PA/AP projection | right wrist X-ray 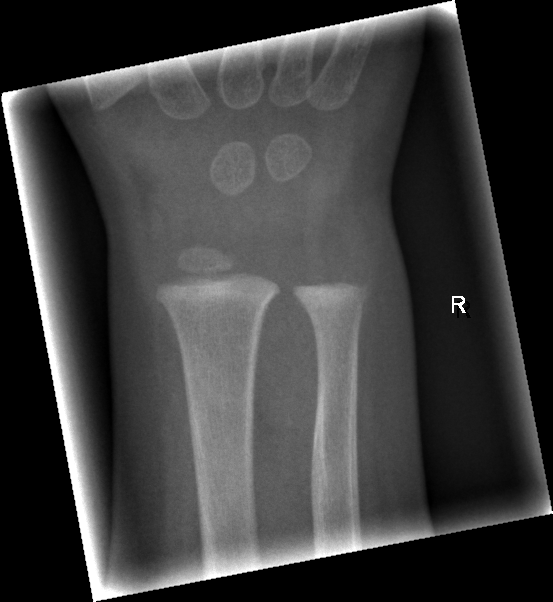

Q: Any fracture seen?
A: No fracture bounding box